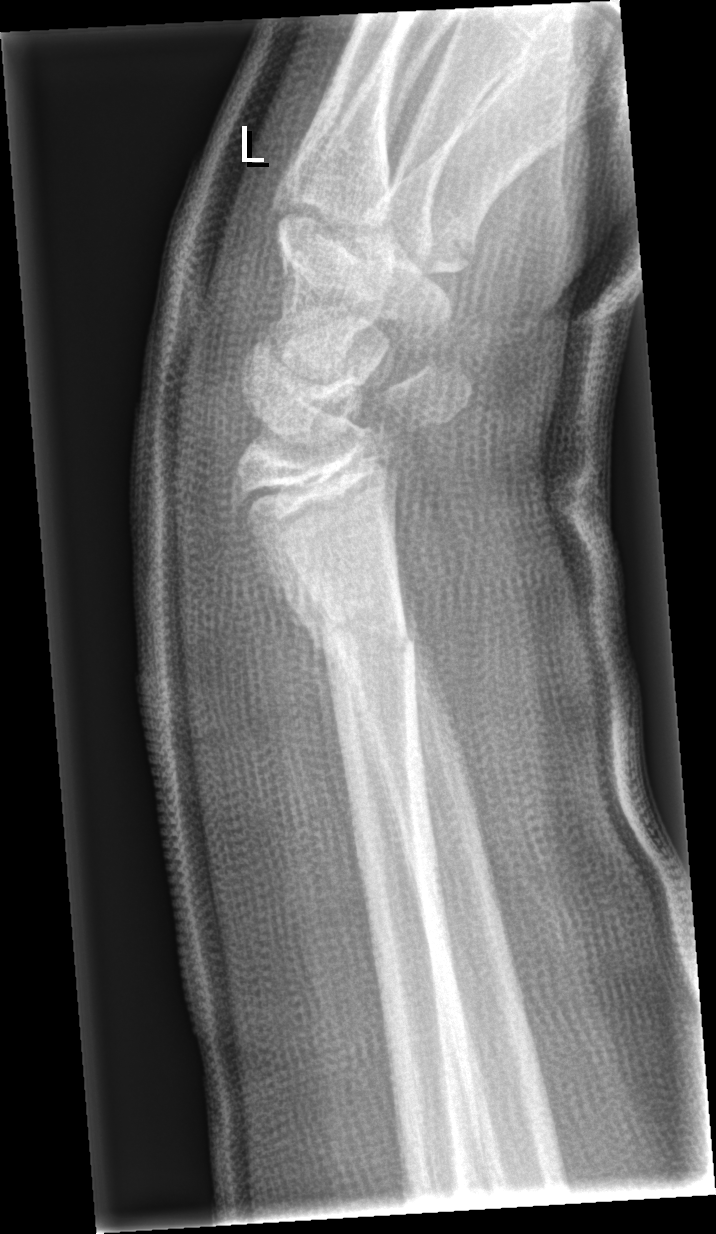

Left plain radiograph of the wrist, lat, subsequent exam, 716 by 1234 pixels.
- One fracture at <302,602>-<421,670>.
- Periosteal new bone identified at <281,569>-<361,873>.